PA projection | left wrist X-ray | 17.6-year-old female —
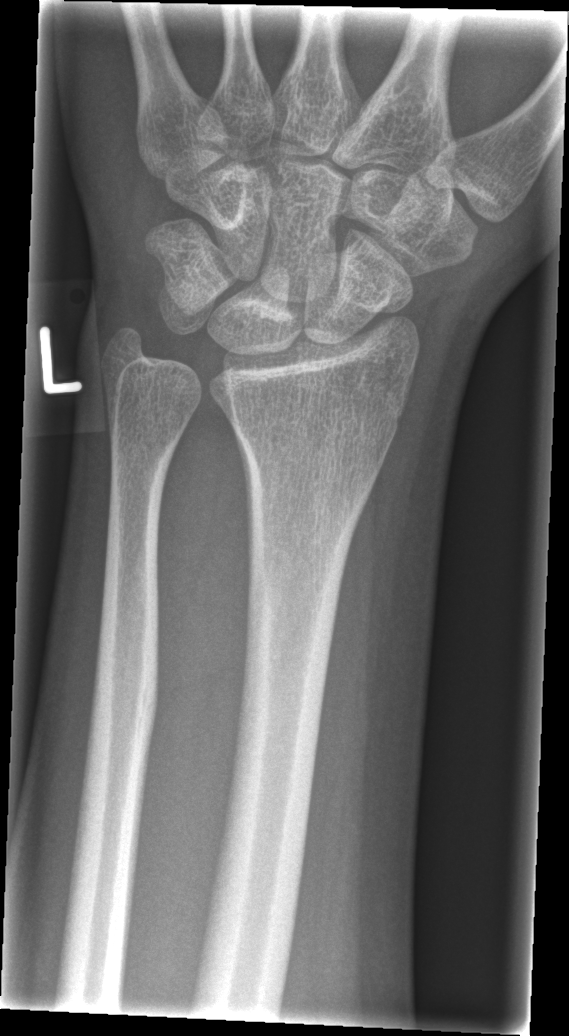
Fx: none labeled